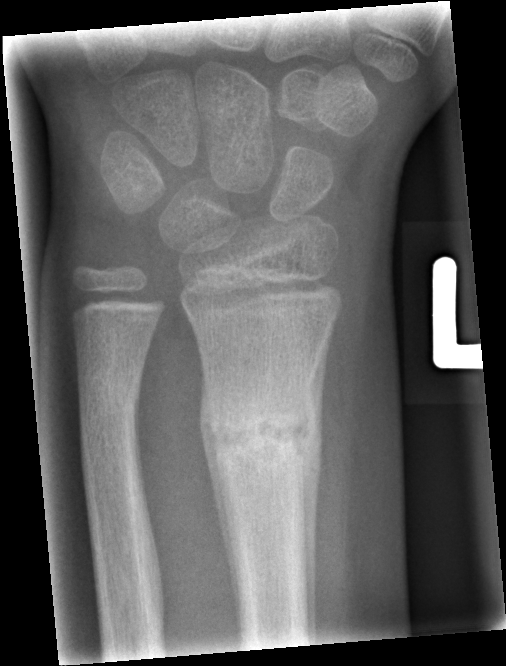

Left wrist X-ray · frontal · pediatric patient (girl, age 7.8) · detector: Siemens —
{
  "_coords": "pixel coordinates, top-left origin, xyxy",
  "periostealreaction": "[197, 358, 243, 649] [302, 316, 336, 640]",
  "fracture": "[197, 393, 328, 486], [73, 370, 143, 434]",
  "ao": "23-M/3.1"
}